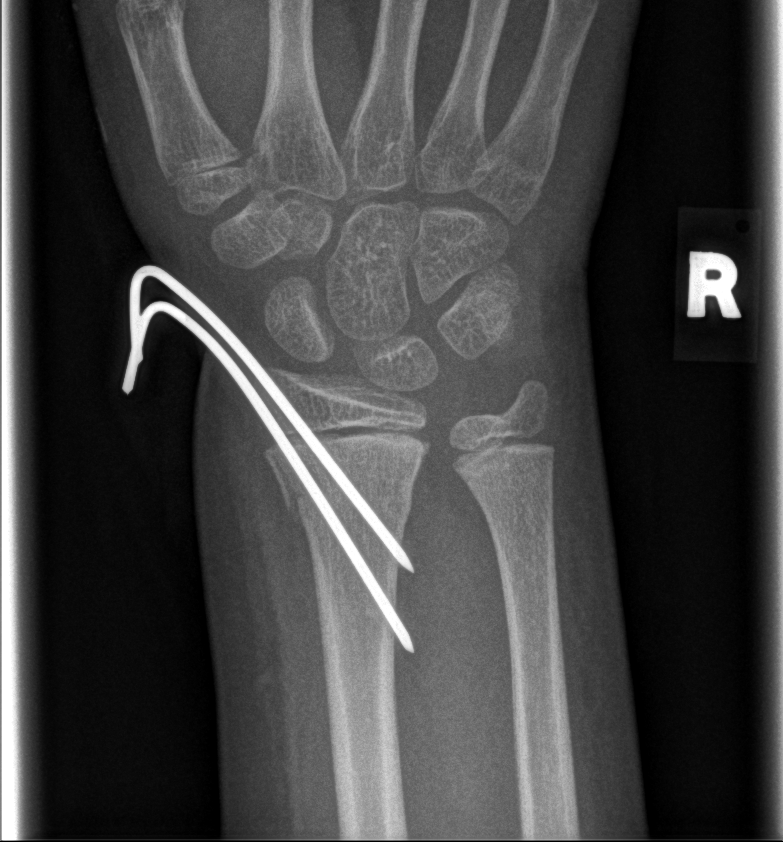

PA/AP; right wrist radiograph; male, 10.3 yo
Q: Is there any metallic hardware?
A: One metallic implant at <118,260>-<418,656>
Q: Is there a fracture?
A: Fx: <270,460>-<416,535>
Q: Bone density?
A: Reduced bone mineral density